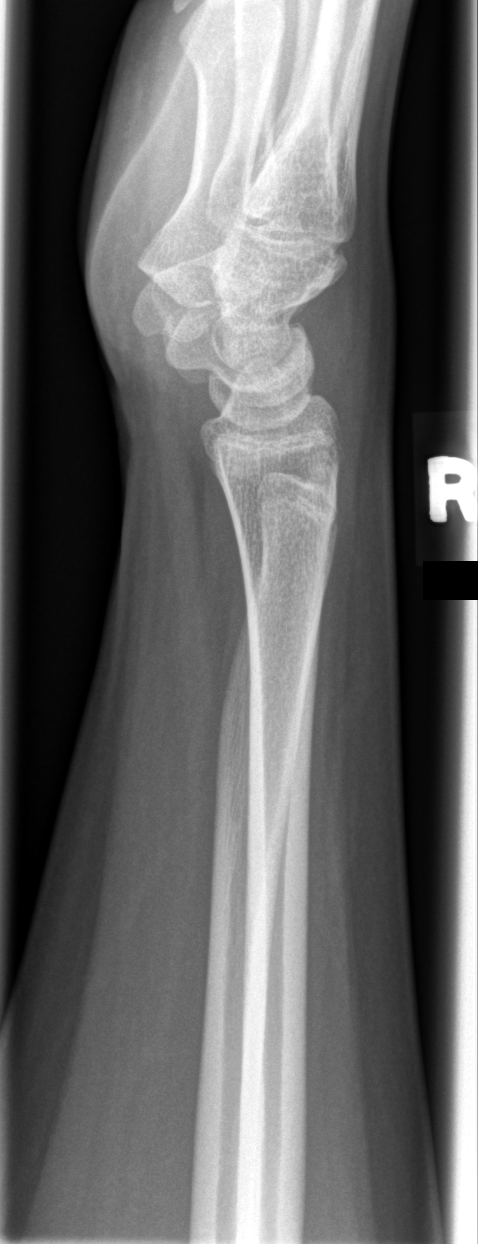

Right wrist X-ray, lateral, 14.4y F, acquired on Siemens, image width 68.8 mm, 478 x 1244 px —
FINDINGS — Fx: none.